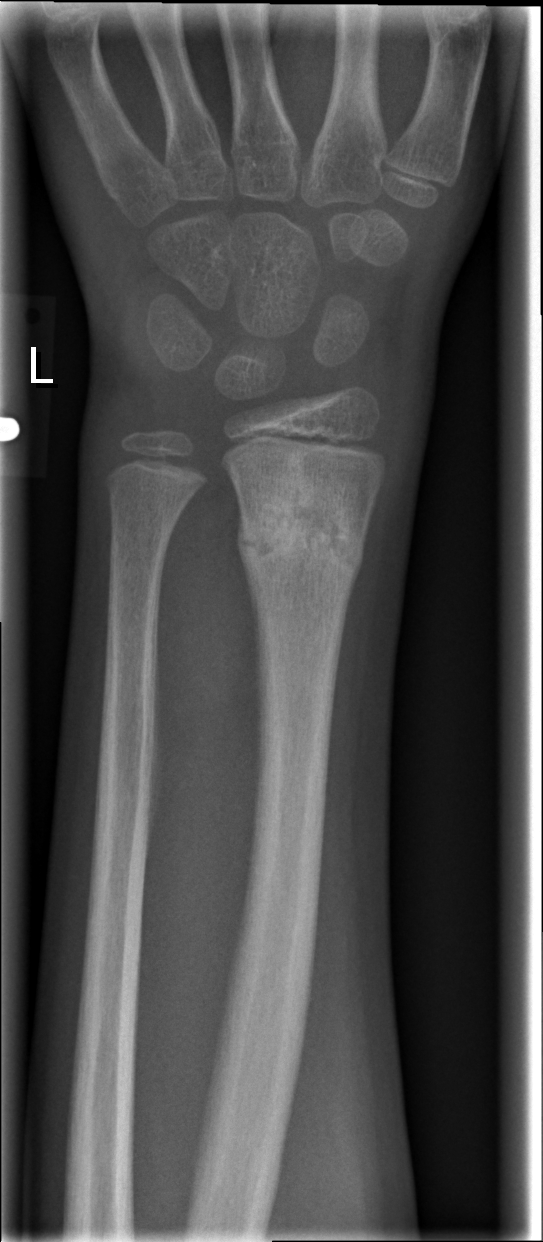

AP projection; left wrist pediatric wrist radiograph:
  # coordinates are [x1, y1, x2, y2] in image pixels
  osteopenia: present
  ao: 23r-M/3.1
  fracture: (234, 481, 368, 597)